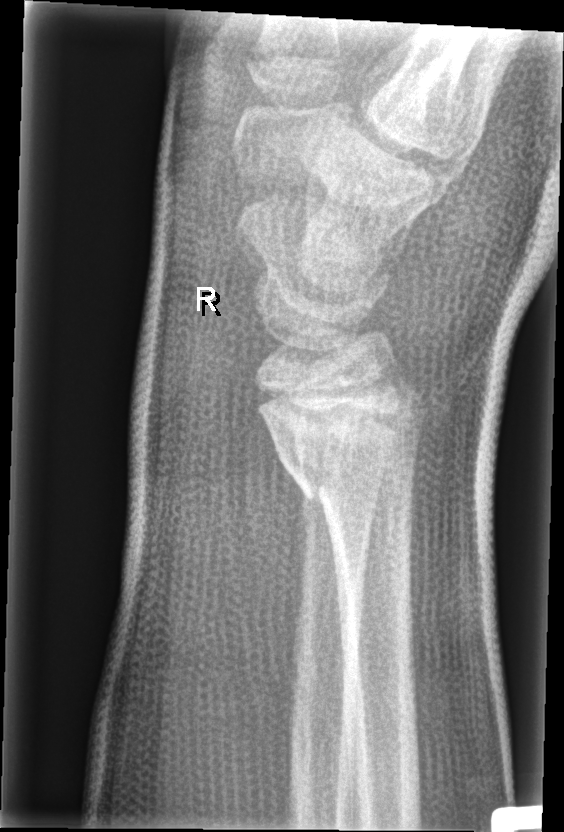
R plain radiograph of the wrist | lateral | age 12.6 y, male | follow-up
Fx: bbox(256, 381, 426, 504).